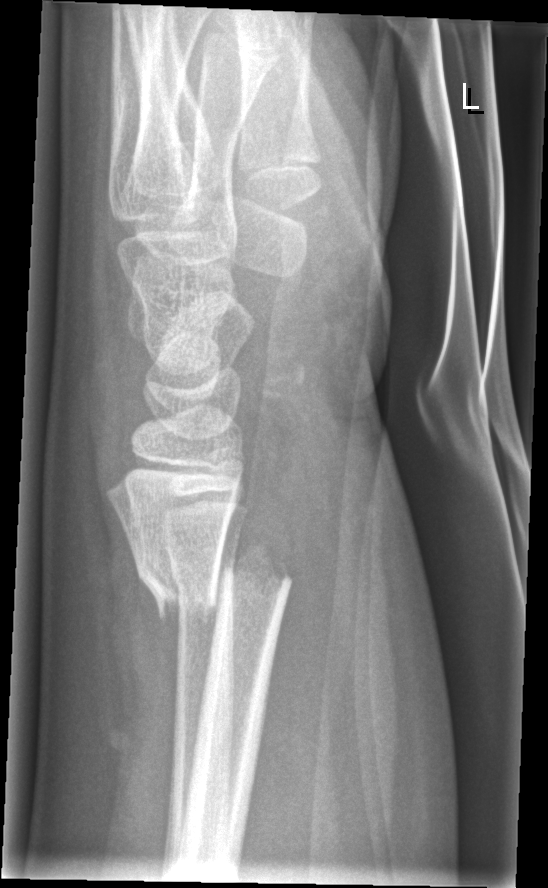
Lateral projection, Lt pediatric wrist radiograph, 9.9y M, 548 by 888 pixels —
# boxes as x1,y1,x2,y2 (top-left / bottom-right, pixel units)
ao: 23r-M/3.1; 23u-M/2.1
fracture: (137, 538, 295, 627); (164, 546, 237, 597)